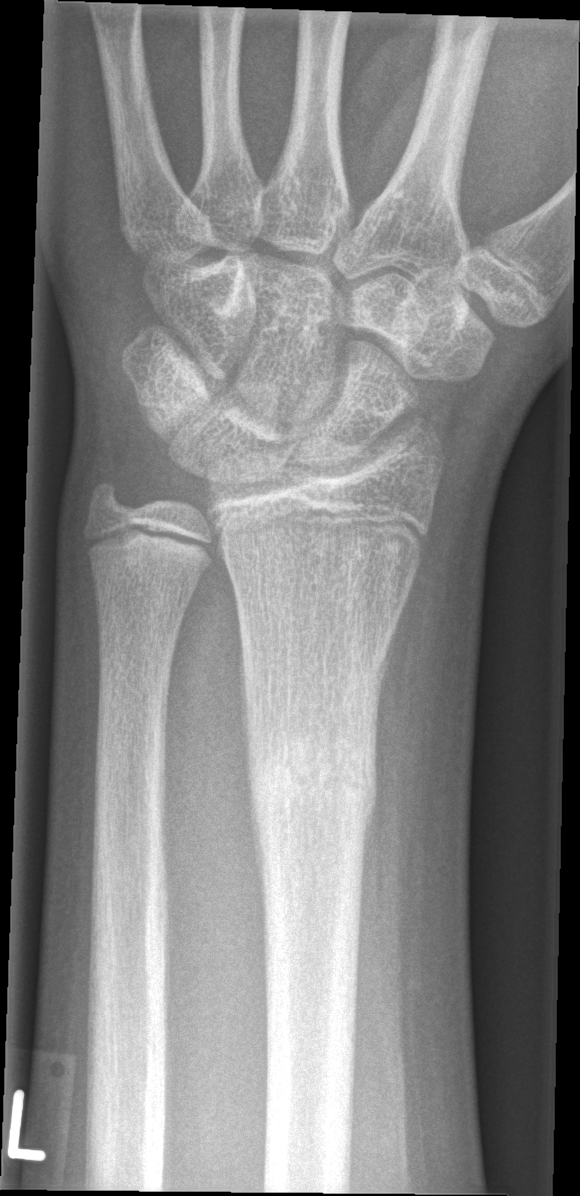
PA; Lt wrist radiograph; subsequent exam; image 83.5 mm wide —
(pixel coordinates, top-left origin, xyxy)
Fx = <242,734>-<382,849>
AO/OTA = 23r-M/2.1